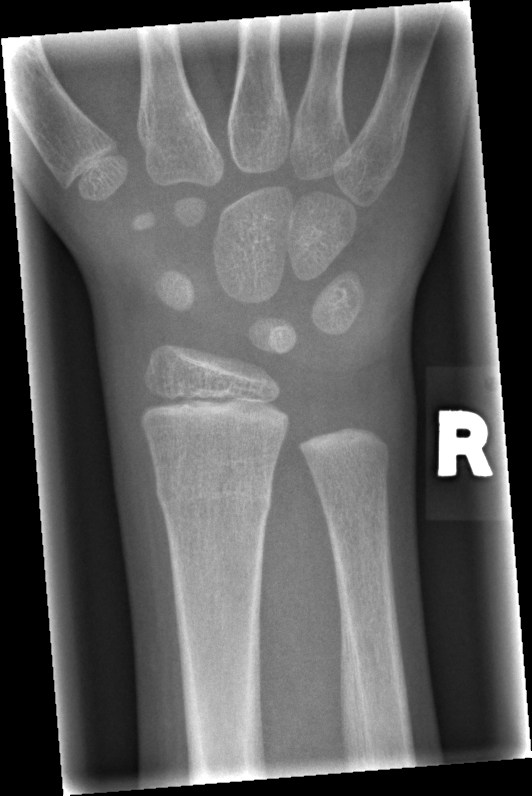

Posteroanterior view; Rt plain radiograph of the wrist; boy, 7.5 yo
FINDINGS — AO/OTA classification: 23r-M/2.1. Bone fracture: [x1=151, y1=460, x2=275, y2=529].